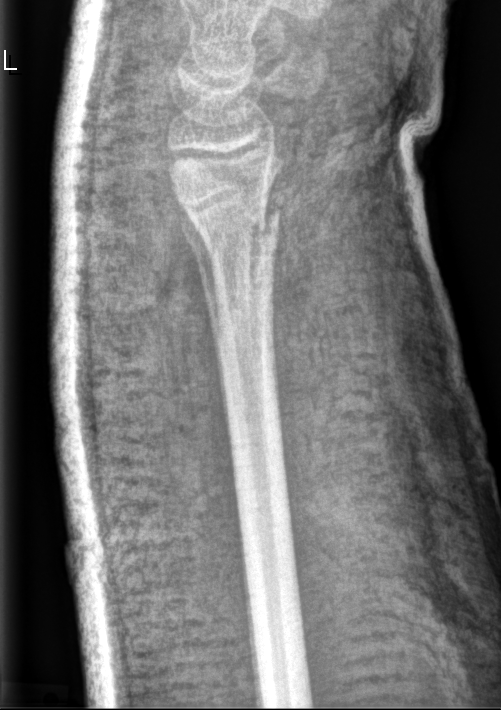

Lateral · L wrist X-ray · in cast · image 72.1 mm wide —
Fracture: 1 @ (182, 188, 283, 265)